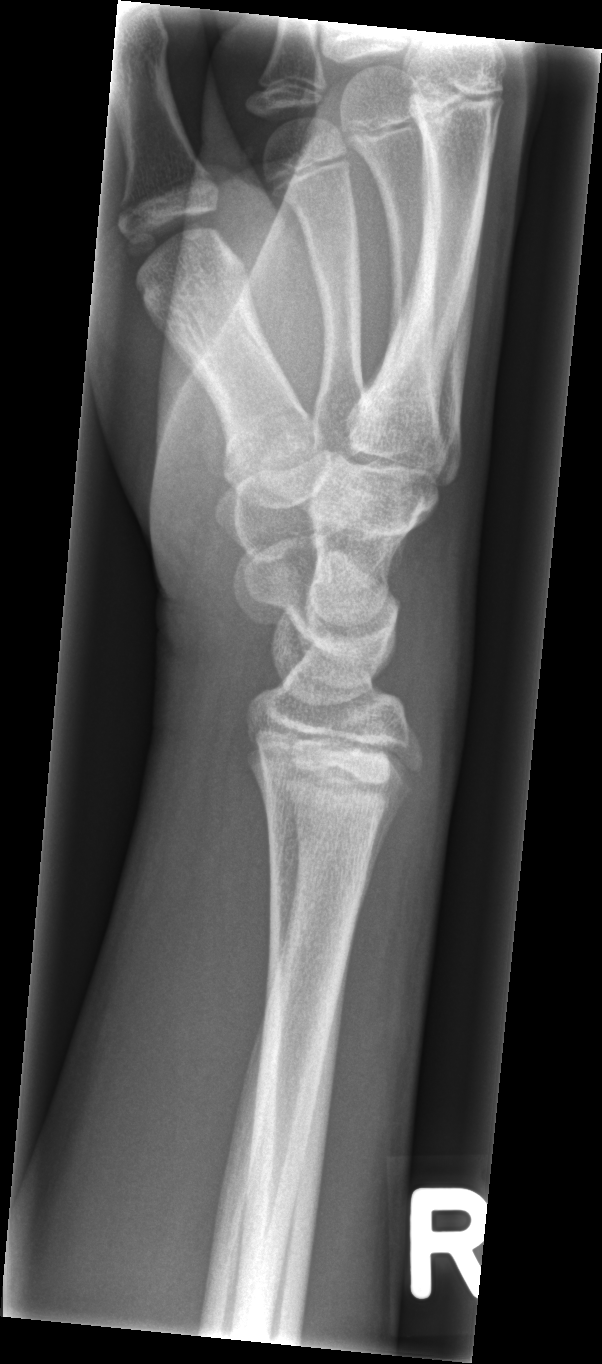 R wrist plain film, 15.3-year-old male:
bone fracture = none labeled